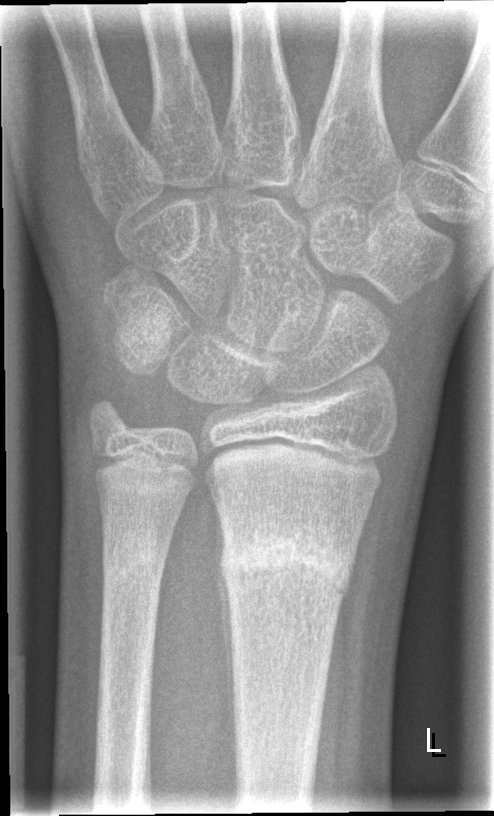

Posteroanterior | L wrist X-ray | acquired on Siemens | image size 494x816
(bounding boxes in image-pixel xyxy)
Fx = 2 @ <218,523>-<353,599>, <102,527>-<170,591>
periosteal thickening = <216,567>-<238,793>
AO/OTA = 23-M/2.1
osteopenia = present